Posteroanterior, left wrist radiograph, index exam —

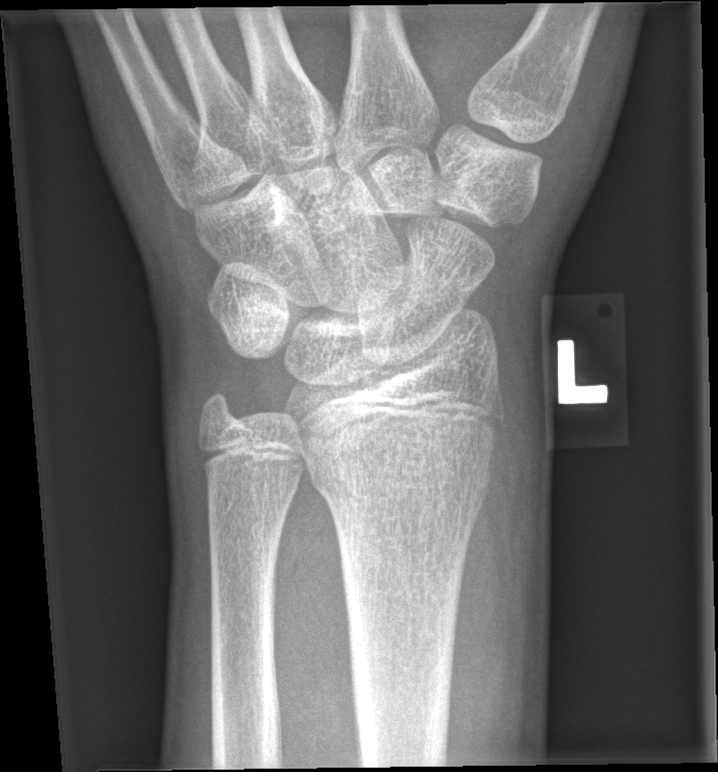
(pixel coordinates, top-left origin, xyxy)
Soft-tissue finding: 1 @ <469,300>-<551,662>
Bone fracture: <302,437>-<495,527>